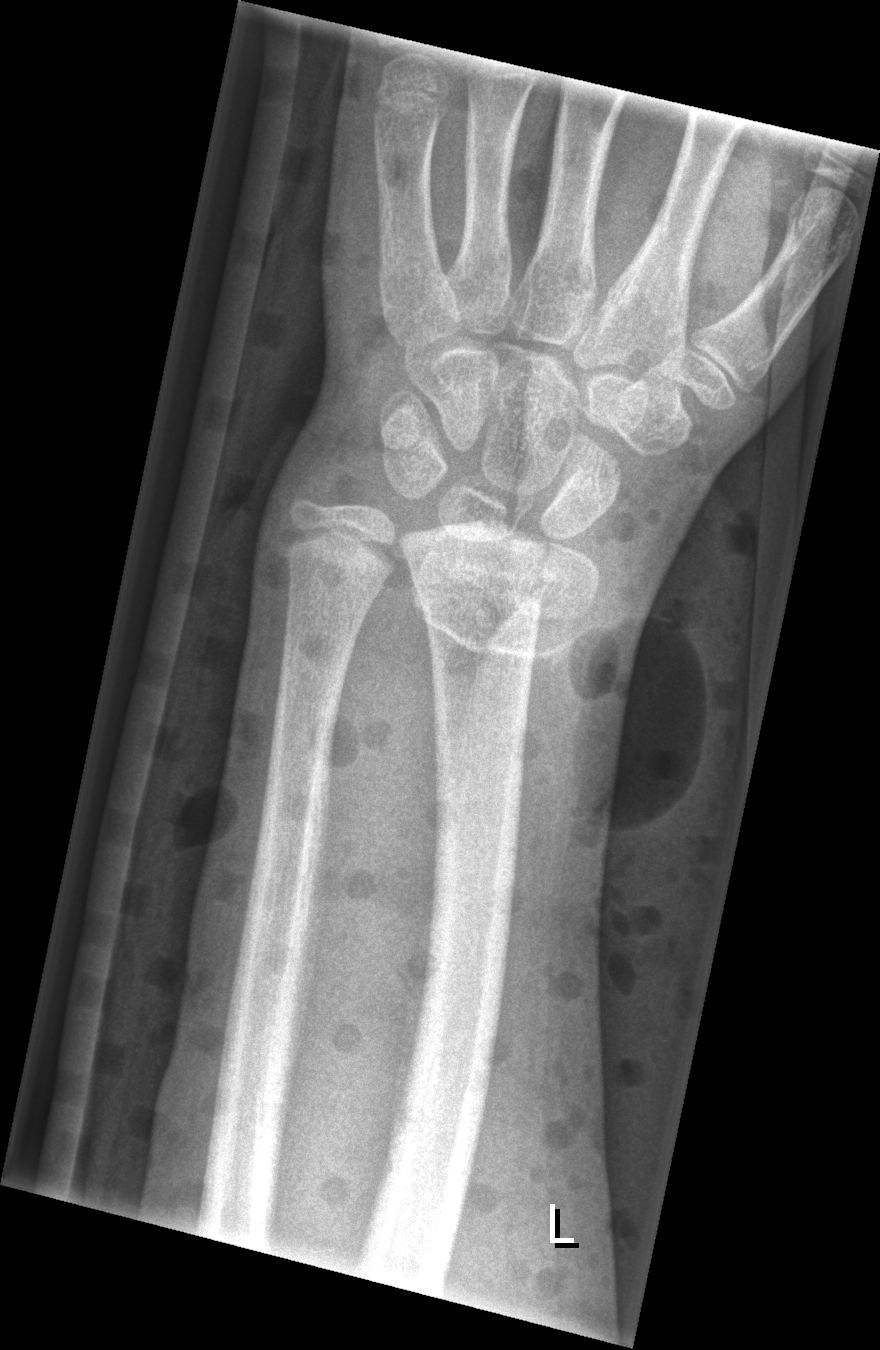

PA/AP; L wrist X-ray; index exam:
Findings: Fracture identified at bbox(398, 523, 602, 663).